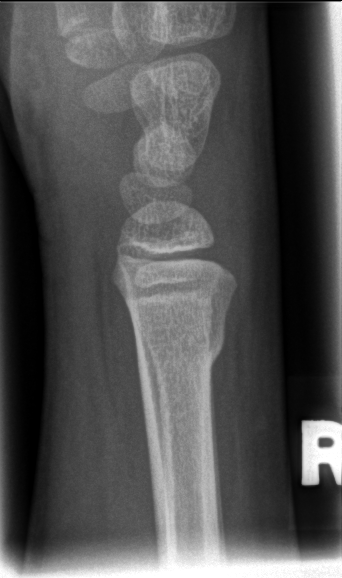
Right wrist radiograph | lat | male, 9.3 yo —
{
  "fracture": "1 @ [130, 316, 227, 378]",
  "ao": "23r-M/2.1"
}